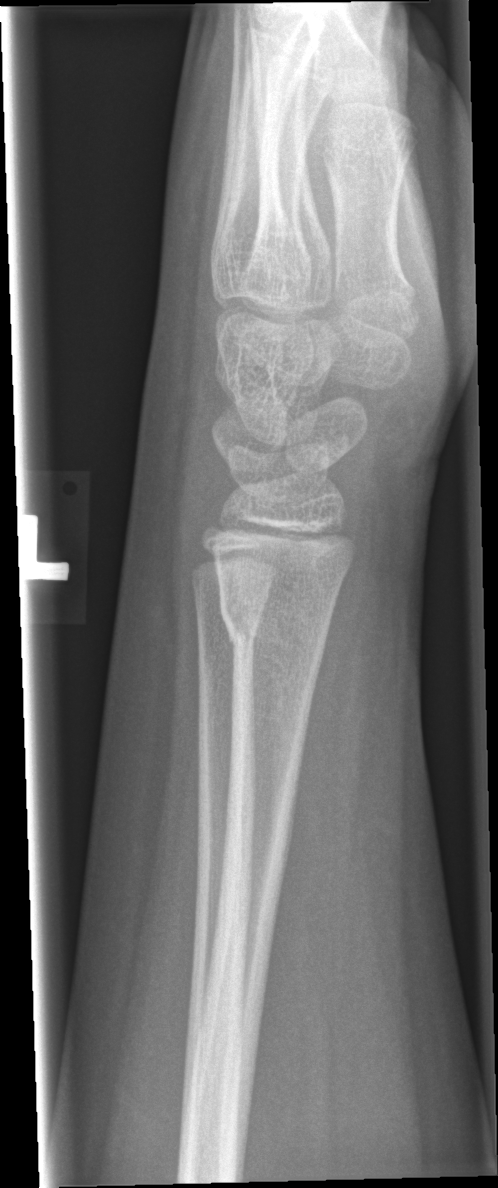

L wrist X-ray; lateral; age 9.6 y, boy; image 71.7 mm wide —
• Fx: (220, 598, 330, 673).